Lateral view; left wrist XR; subsequent exam; acquired on Siemens.

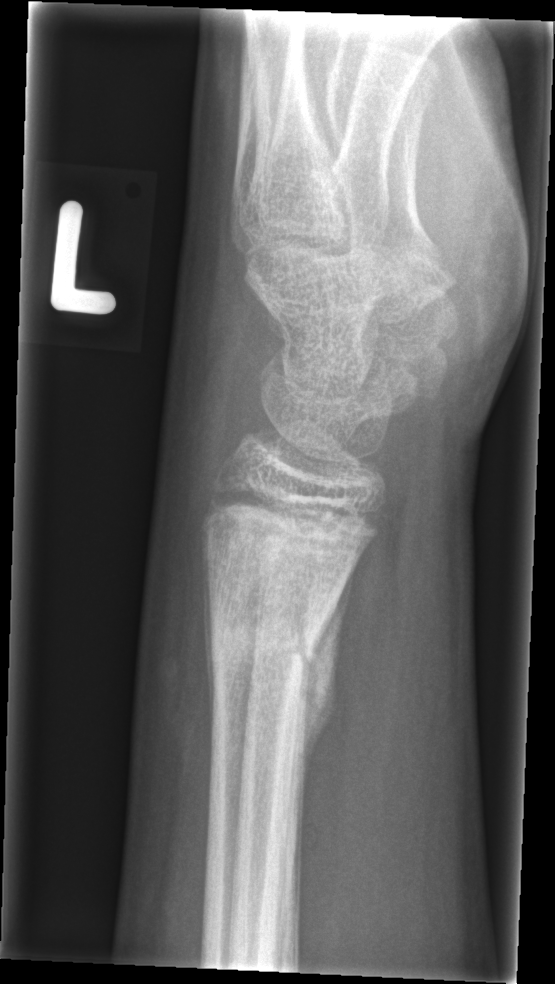

AO classification = 23r-M/3.1
periosteal reaction = 2 @ (left=300, top=556, right=359, bottom=816); (left=201, top=525, right=216, bottom=758)
osteopenia = present
fracture = 1 @ (left=201, top=578, right=338, bottom=683)